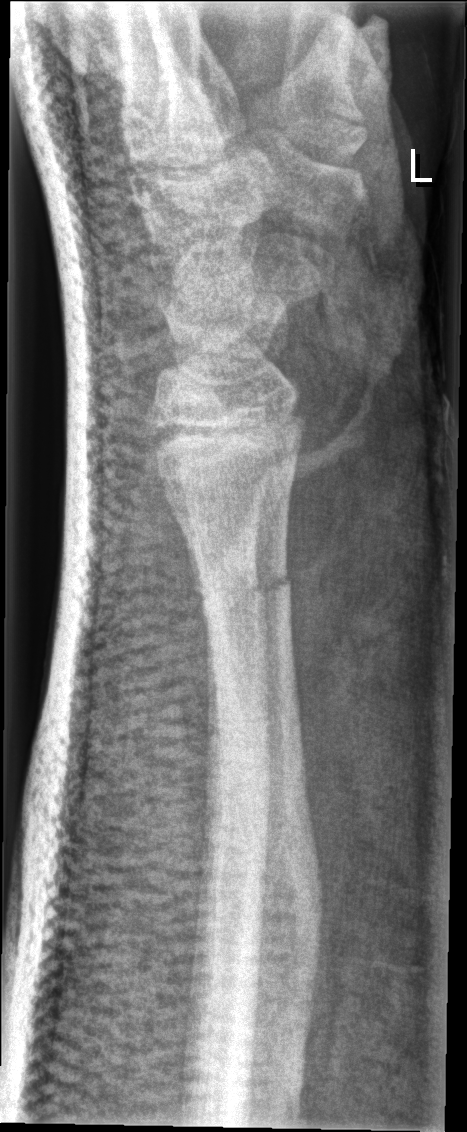
Lateral view, left wrist pediatric wrist radiograph, subsequent exam, cast in situ, 467 by 1132 pixels
Q: Fracture present?
A: Fracture: 190,556,296,616
Q: AO code?
A: Fracture classified AO/OTA 23-M/3.1; 23u-E/7